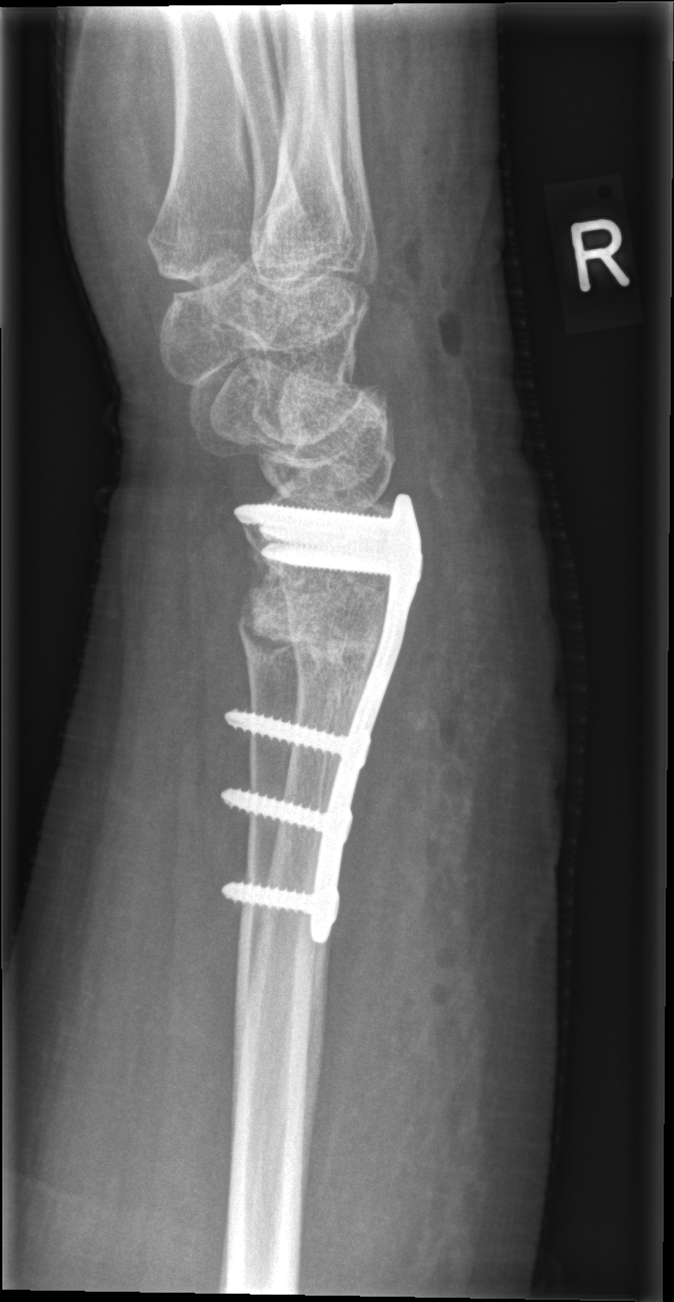 Right wrist plain film; lat view; 15.3y F; follow-up:
(pixel coordinates, top-left origin, xyxy)
AO code = 23r-M/3.1; 23u-E/7
osteopenia = present
fracture = 1 @ (234, 563, 389, 676)
metal = (221, 498, 424, 939)
soft-tissue finding = 2 @ (312, 503, 580, 1293); (379, 113, 531, 495)